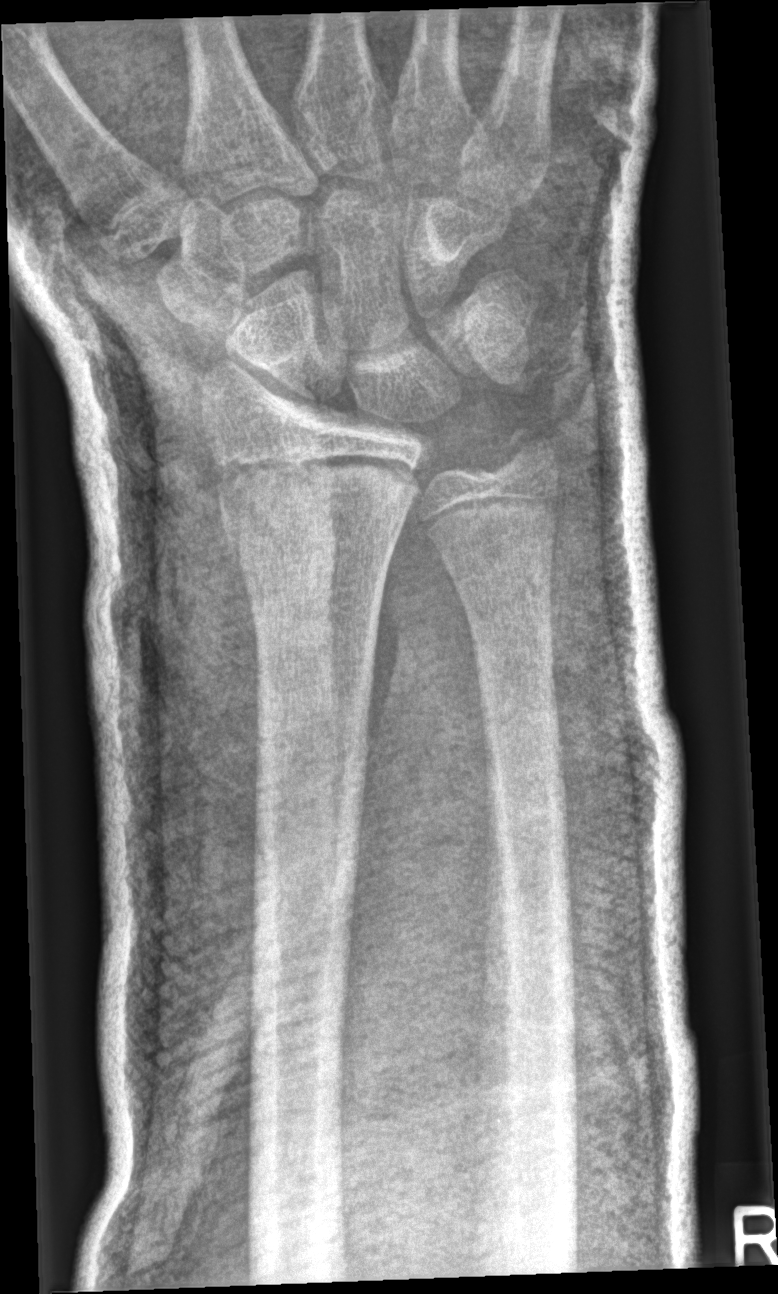

PA/AP · R plain radiograph of the wrist —
  fracture: 216 471 410 569 | 500 417 564 483